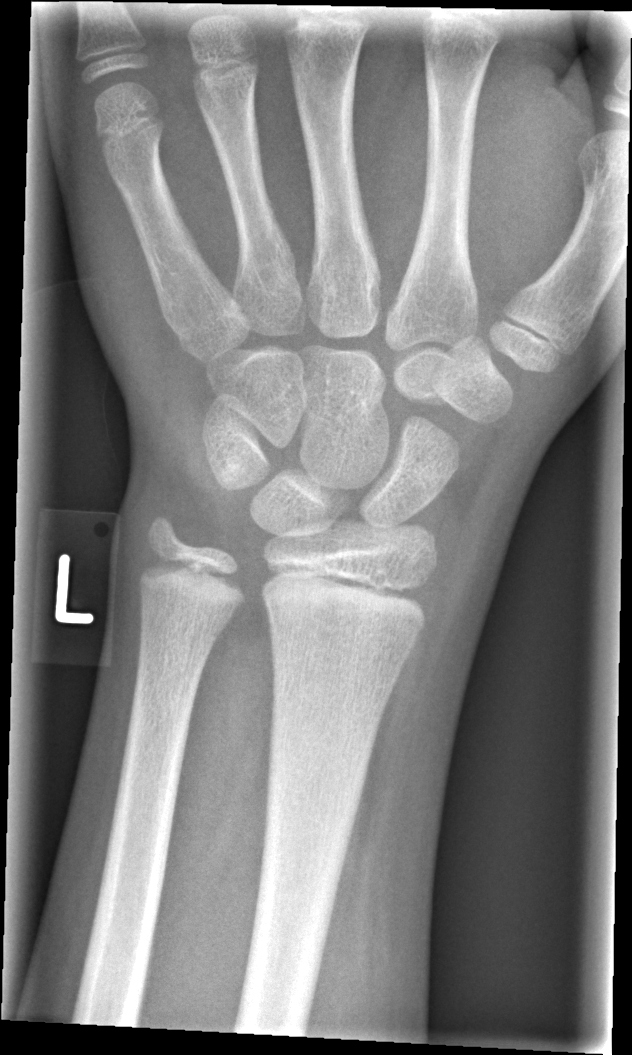

AP view, left wrist pediatric wrist radiograph, age 8.2 y, female
* Fx: none.